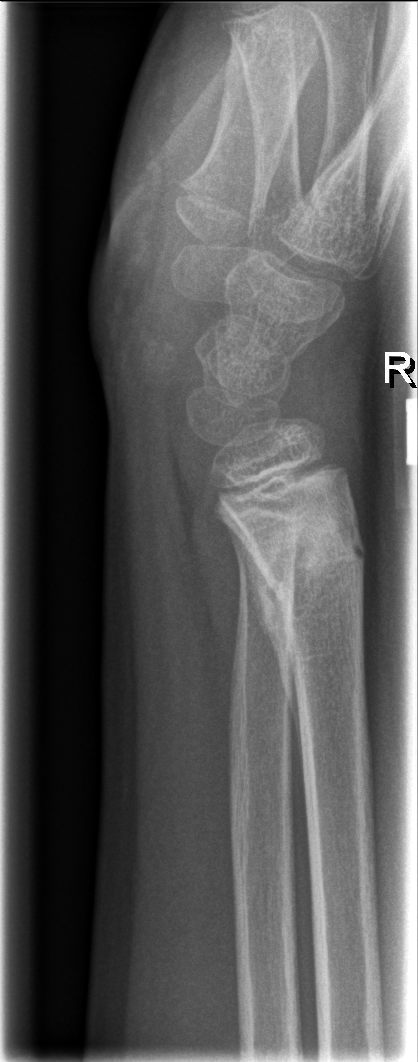
Rt pediatric wrist radiograph · lateral · age 8.4 y, male · image 60.2 mm wide · 418x1062
bone fracture: 1 @ bbox(236, 497, 374, 620)
osteopenia: present
periosteal new bone: bbox(233, 528, 307, 771)